PA/AP projection | left wrist XR | cast in situ —

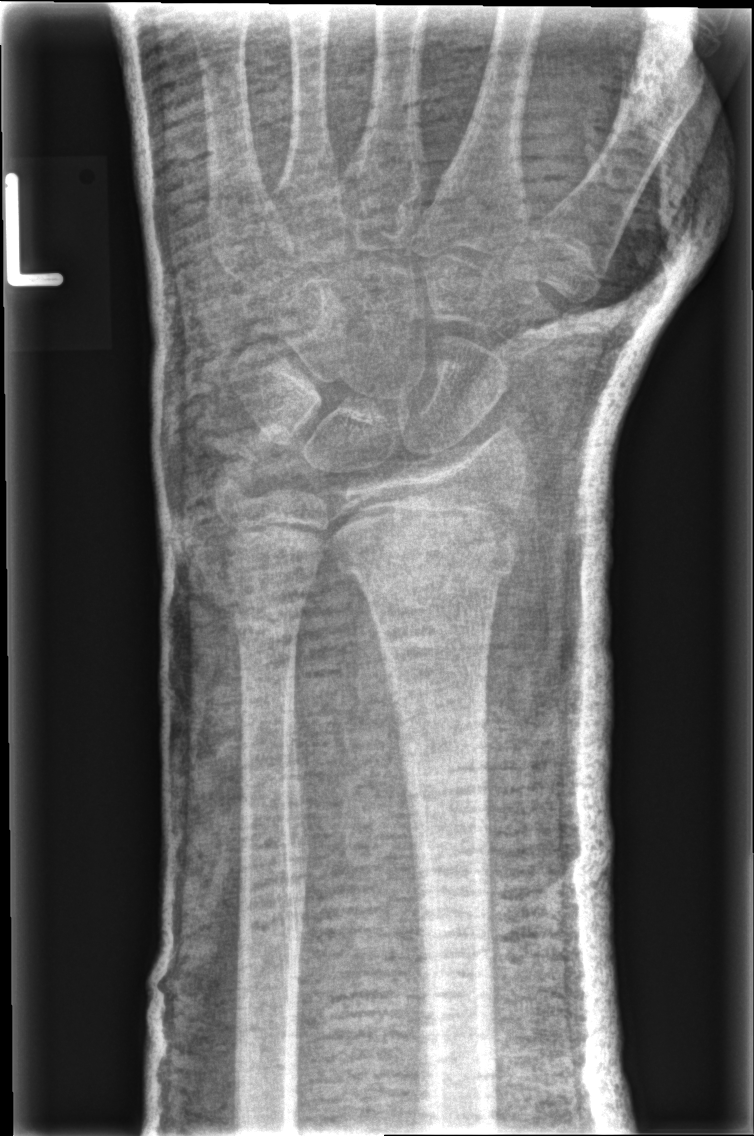 Bone fracture: 339,532,521,591.